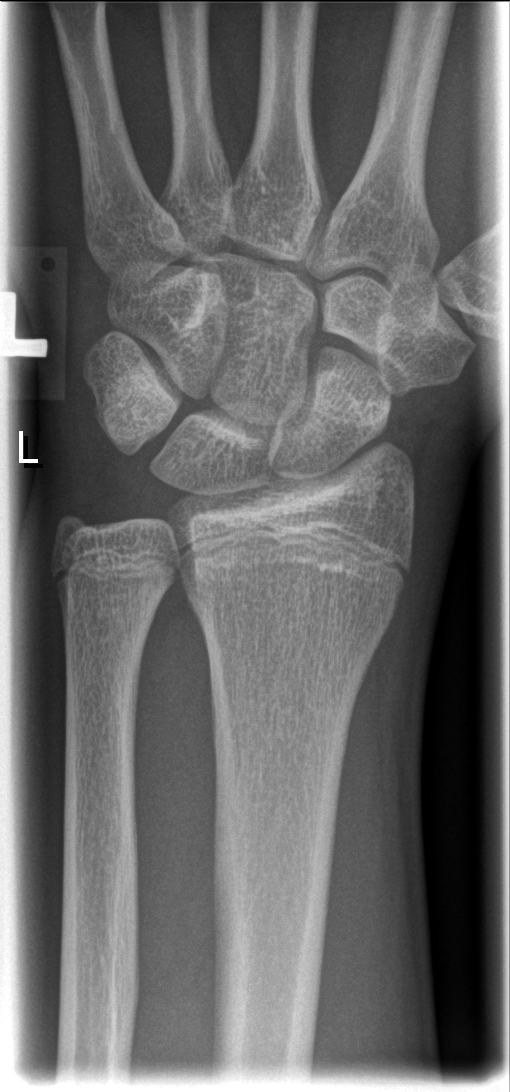

Lt wrist radiograph | frontal | 15-year-old male | initial study:
Fx: none labeled